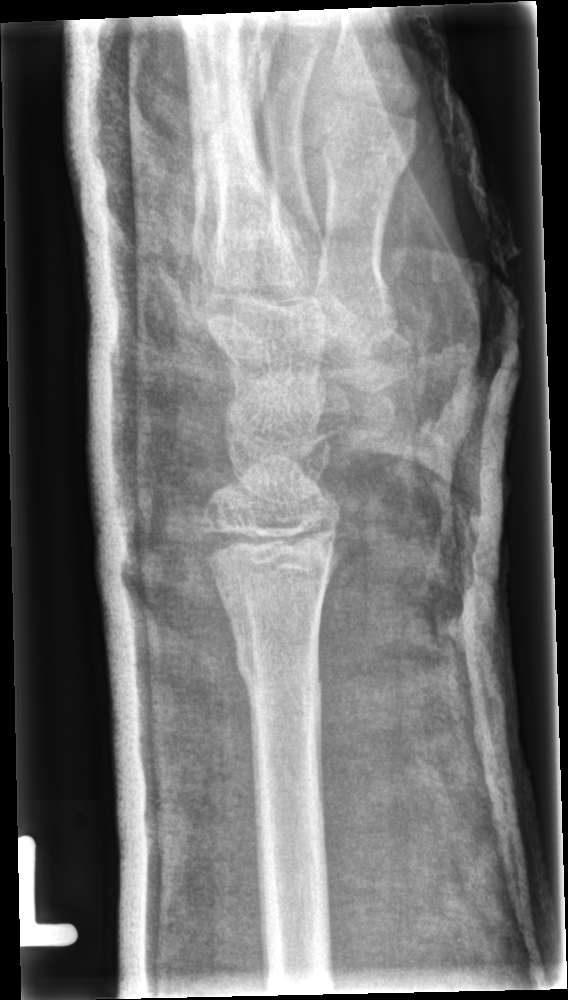
Lateral; left wrist pediatric wrist radiograph; pediatric patient (boy, age 11.4); in cast; 568x1000 —
FINDINGS: (coordinates are [x1, y1, x2, y2] in image pixels) Bone fracture: <230,626>-<325,696>. AO code 23r-M/3.1; 23u-E/7.